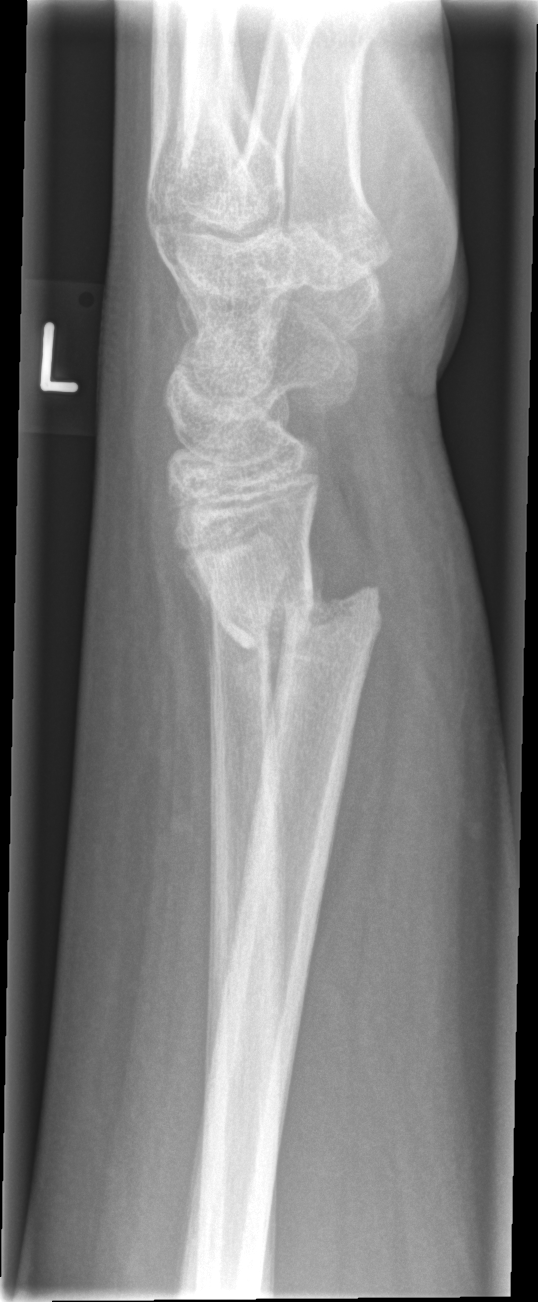 Lateral view | Lt wrist plain film | 15.6-year-old male.
AO classification = 23r-M/3.1; 23u-E/1; 23u-E/7
Osteopenia = present
Bone fracture = 223,561,386,665